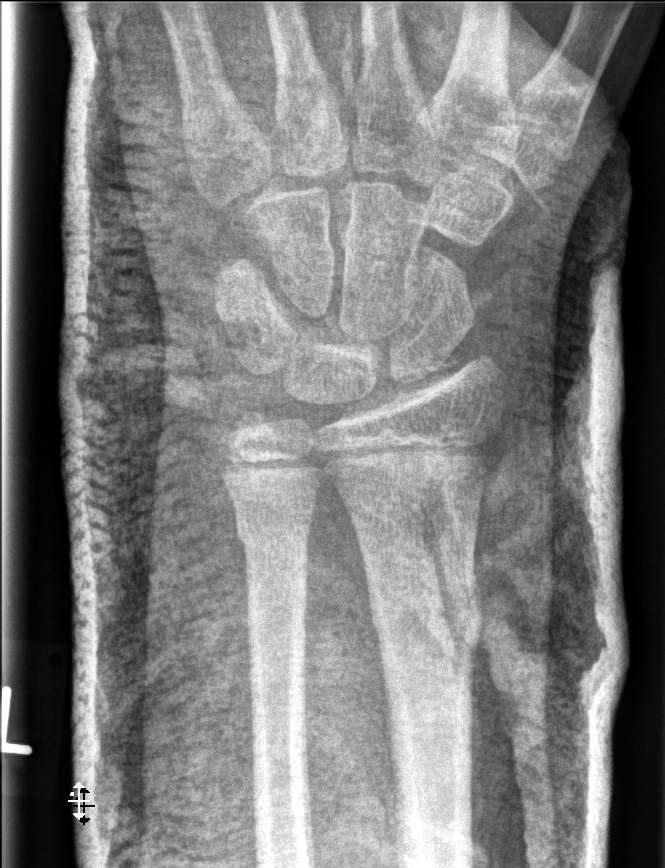
Left wrist pediatric wrist radiograph · PA/AP projection · subsequent exam · imaged through cast · acquired on Siemens
Fracture: (366, 576, 484, 661), (232, 512, 311, 571).